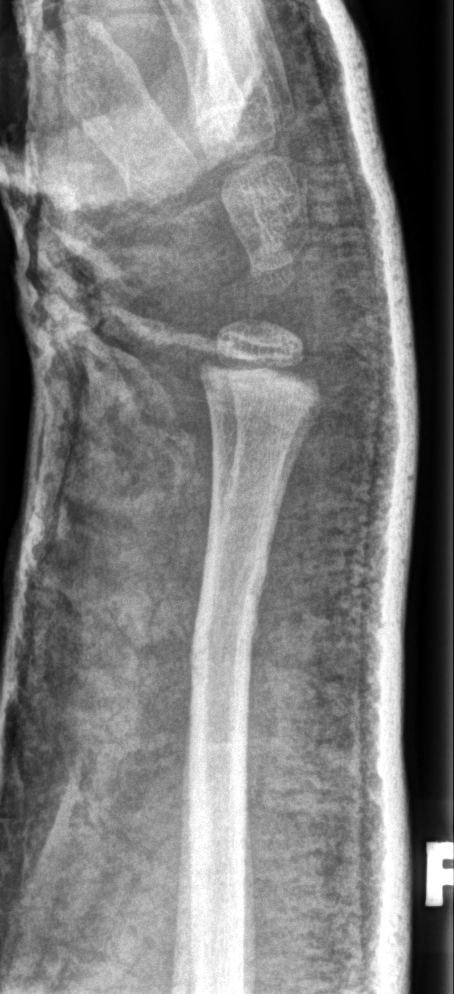 Lat projection | R wrist radiograph | 7.4-year-old male
Findings: (pixel coordinates, top-left origin, xyxy) One fracture at (left=182, top=550, right=274, bottom=684). AO code 22-D/2.1.